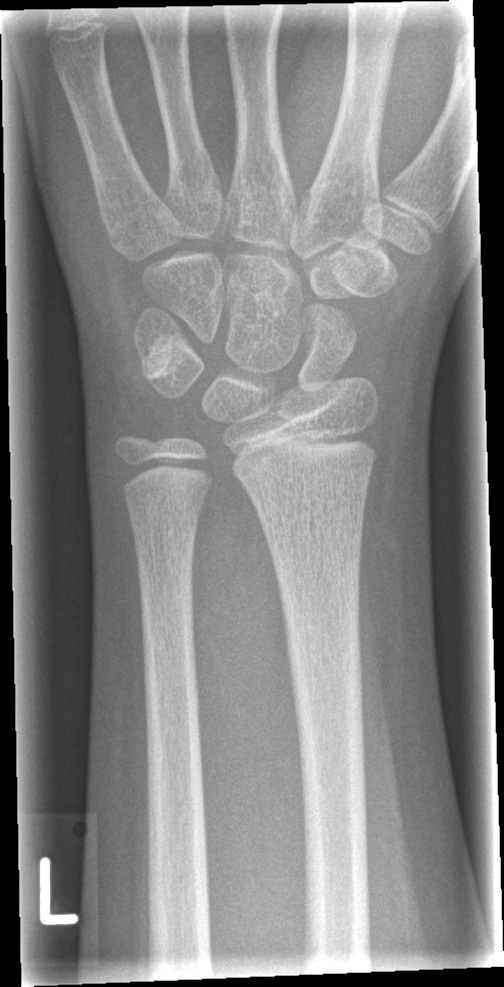 L pediatric wrist radiograph; AP projection; 9.9-year-old female; image width 72.6 mm —
Fx = none labeled